Rt plain radiograph of the wrist · lat view · pediatric patient (female, age 15.2) —

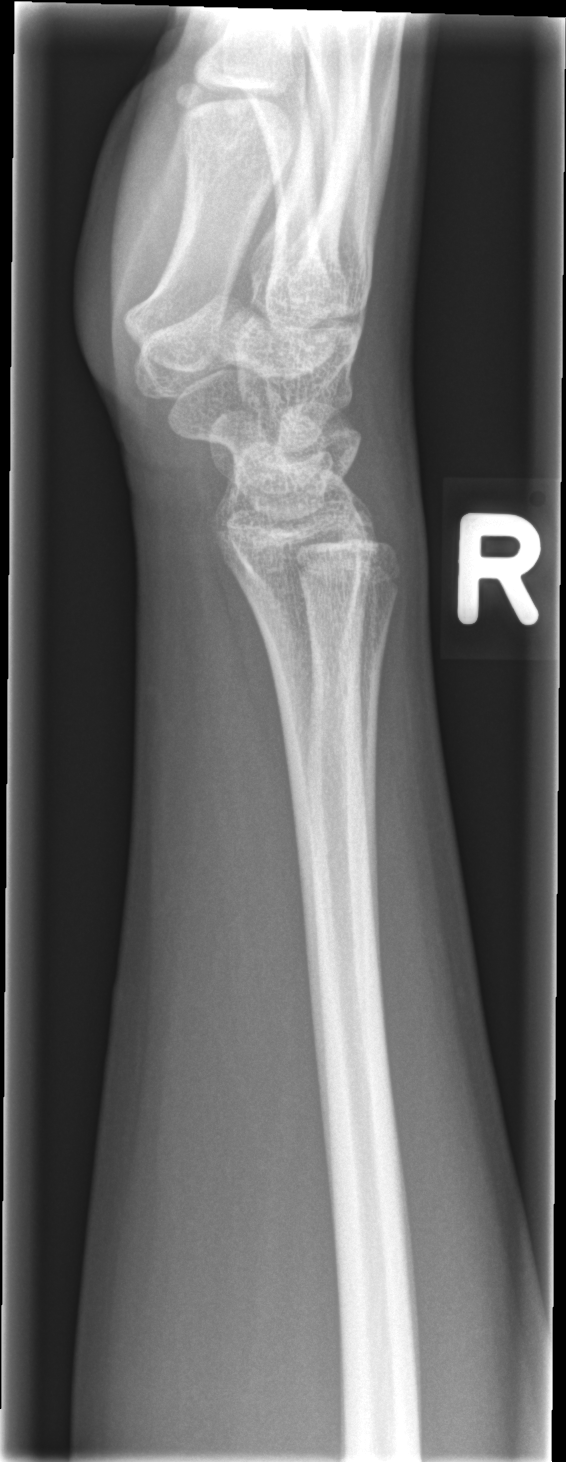
No Fx annotated.